Left wrist X-ray; lateral projection; boy, 6.4 yo; follow-up; cast present 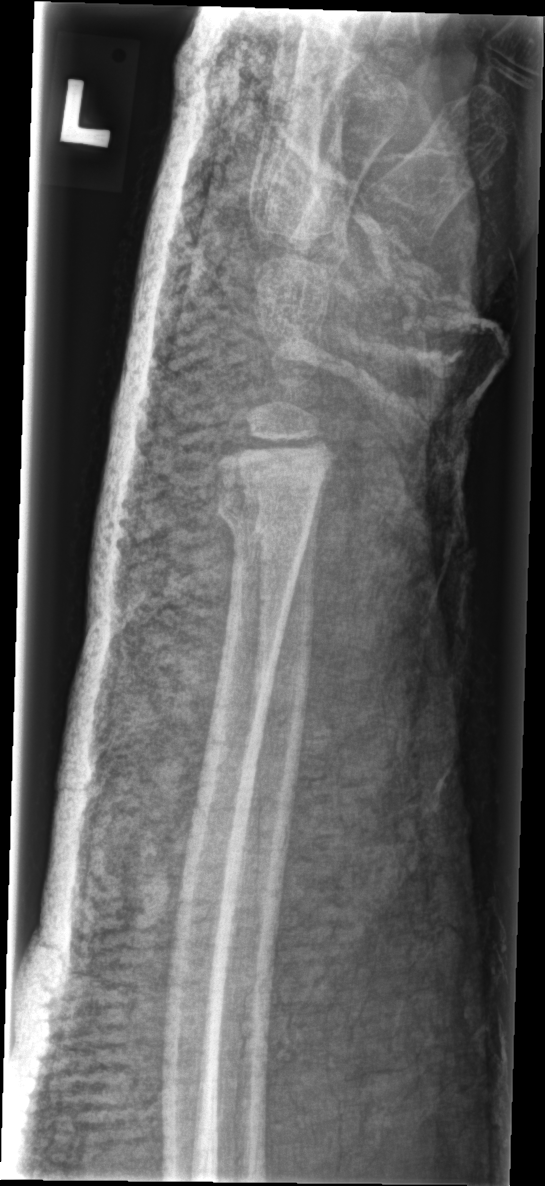 Fracture classified AO/OTA 23-M/2.1. Bone fracture identified at <215,486>-<320,542>.